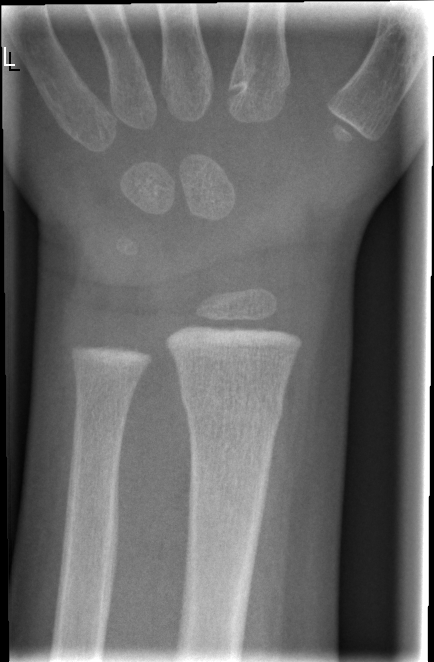 AP view | Lt wrist radiograph | detector: Siemens.
- One fracture at (left=177, top=378, right=287, bottom=426).